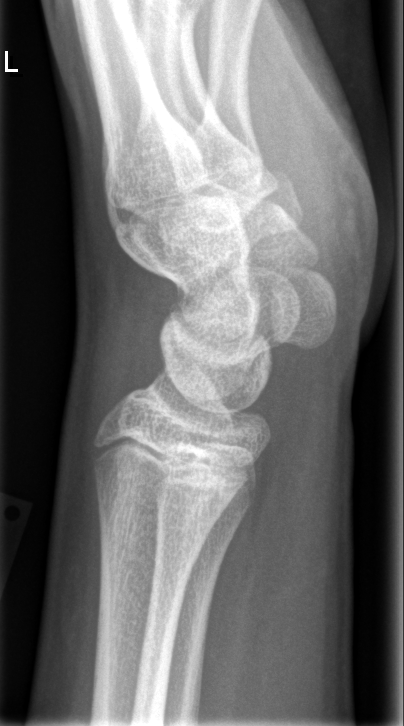
Lateral projection, left wrist plain film, 15.3-year-old girl:
FINDINGS: No fracture labeled.